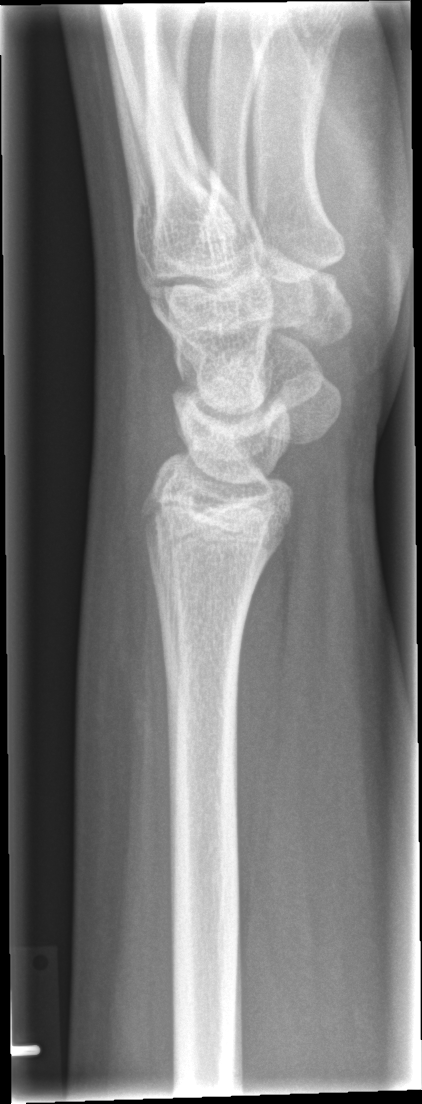
Lat | Lt wrist plain film | 13.4-year-old girl | 422 by 1104 pixels.
* No Fx annotated.